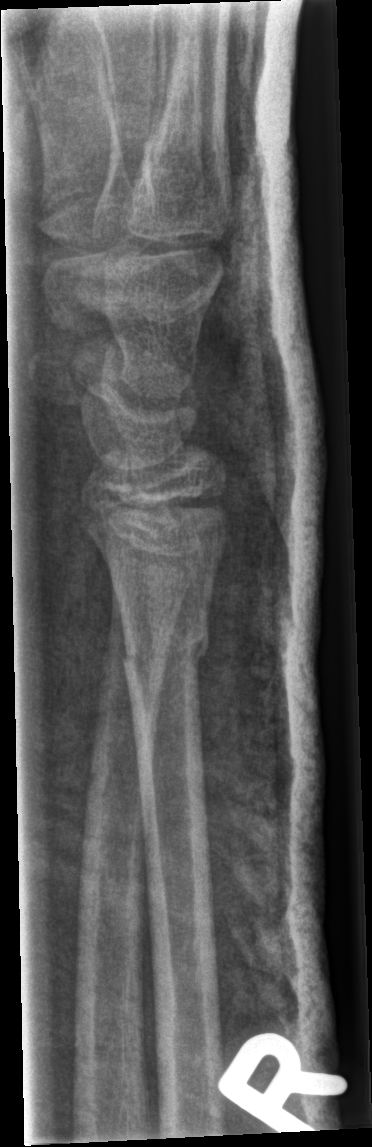 R wrist XR · lateral view.
AO code = 23r-M/3.1
Fx = 119,619,212,680